Left pediatric wrist radiograph | frontal | female, 12.1 yo | image 88.6 mm wide. 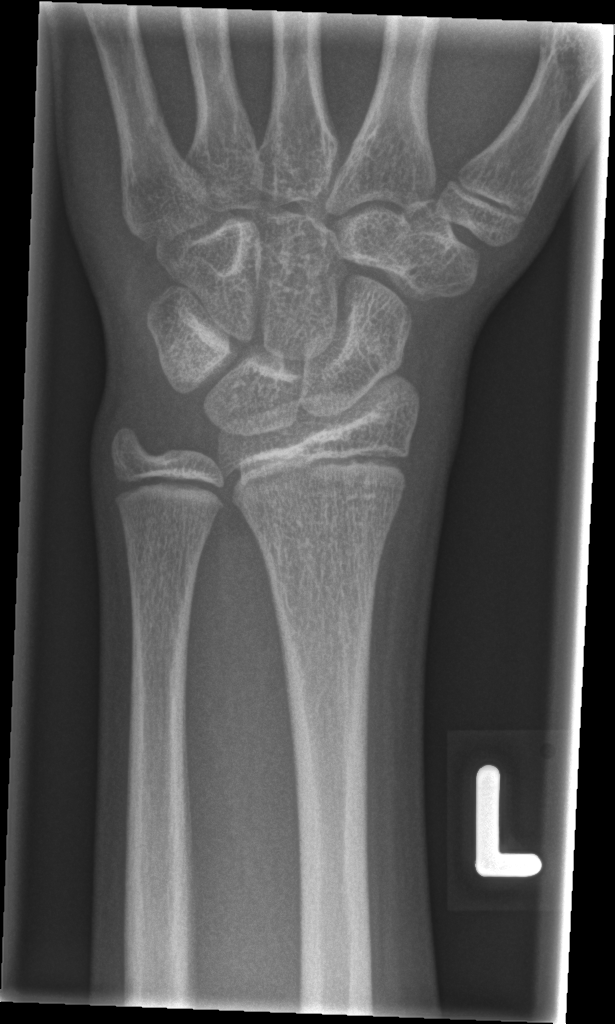 No fracture labeled.